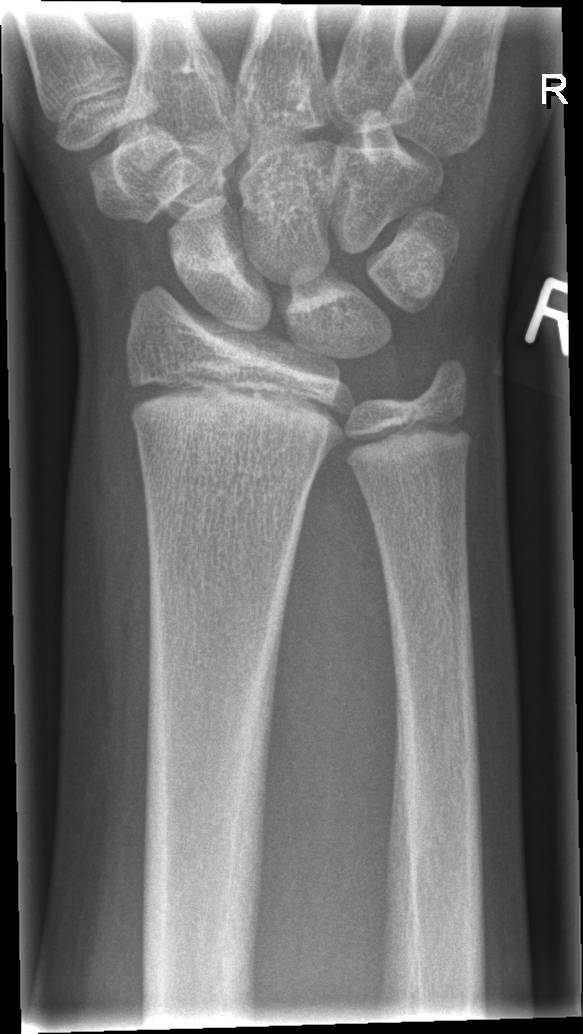

Right wrist XR; AP; age 13.3 y, male; index exam
FINDINGS — Fx: none.